R wrist XR · frontal projection · age 13.2 y, boy · subsequent exam: 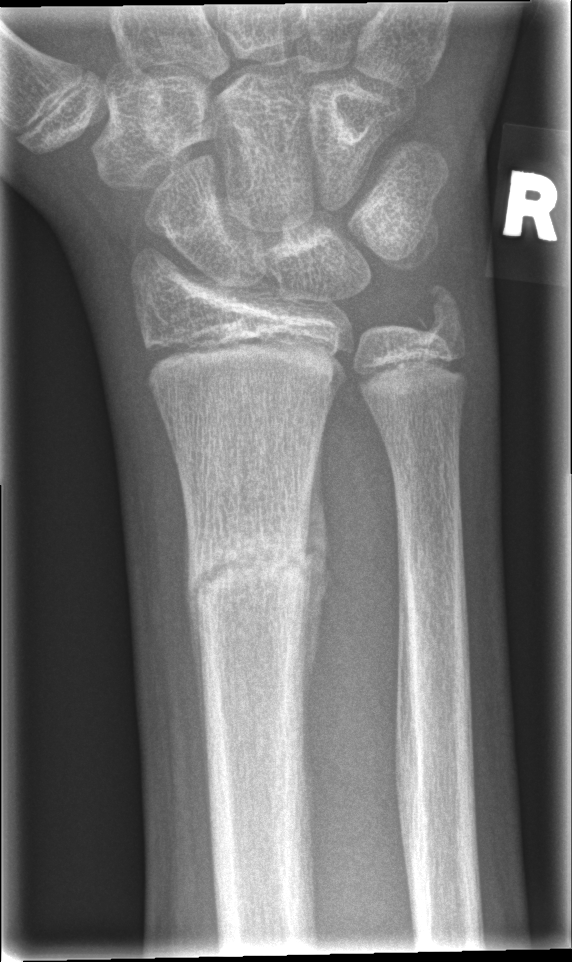
Bounding boxes in image-pixel xyxy. Decreased bone density (osteopenia). Fx: [180, 524, 311, 612] [408, 280, 467, 344]. Periosteal thickening identified at [298, 410, 331, 744]; [182, 499, 211, 778].